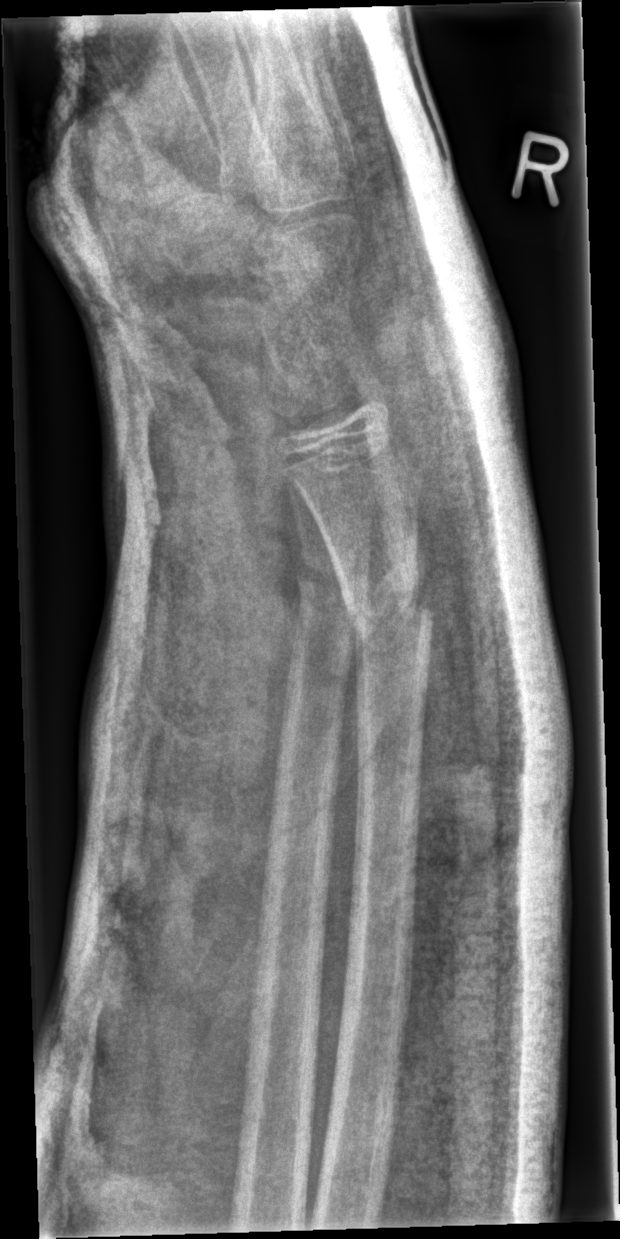 Lateral view · right wrist plain radiograph of the wrist · subsequent exam · imaged through cast · image 89.3 mm wide
osteopenia = present
AO code = 23-M/3.1
fracture = (338, 558, 437, 655); (291, 551, 372, 620)